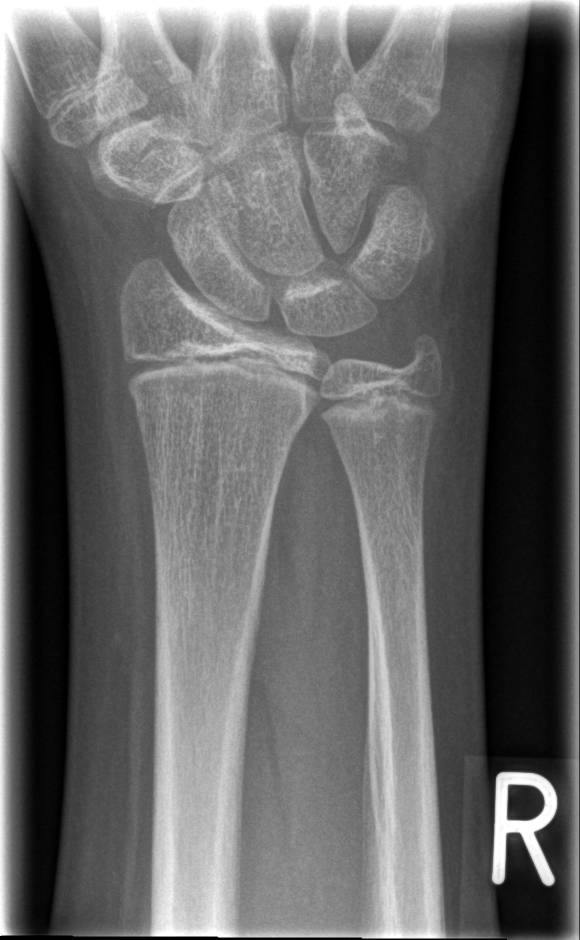
R wrist radiograph | PA
FINDINGS: Fracture present but not clearly seen in this view. AO/OTA classification: 23r-M/2.1. Osteopenia.